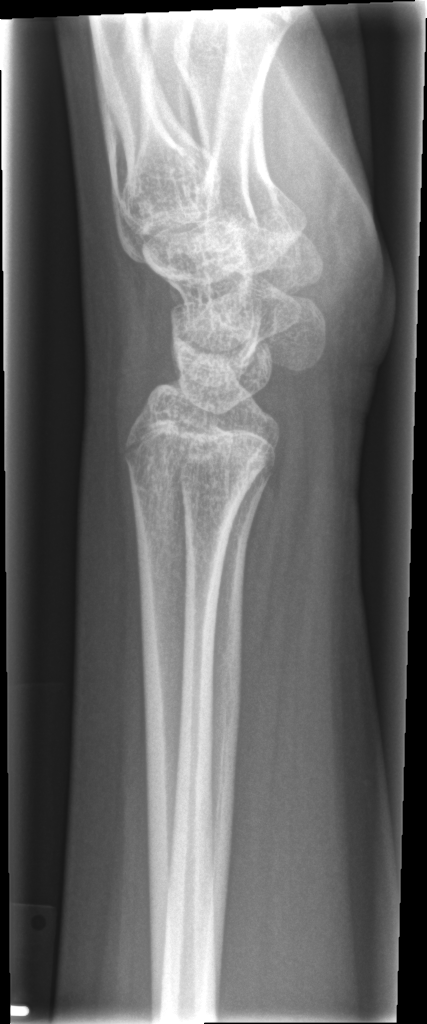 L wrist X-ray, lateral view.
Bone fracture: none labeled